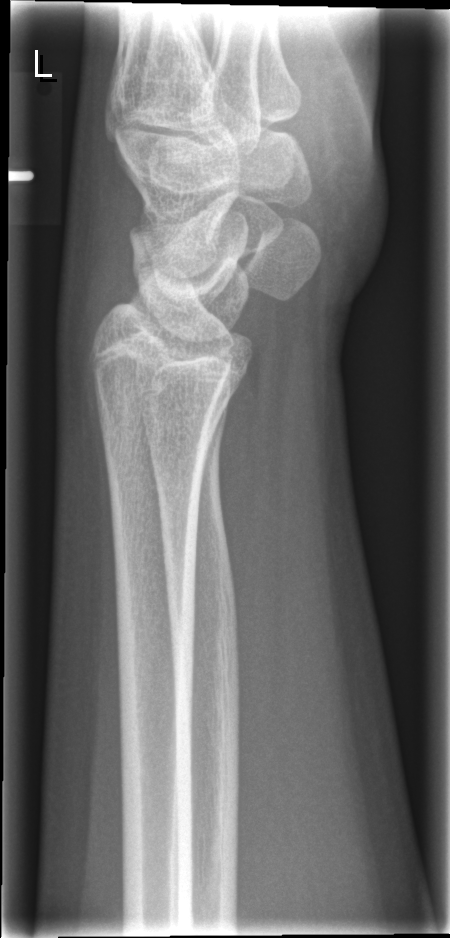

Left wrist pediatric wrist radiograph, lat view, pediatric patient (female, age 15.7), presentation radiograph, detector: Siemens —
FINDINGS — No fracture labeled.